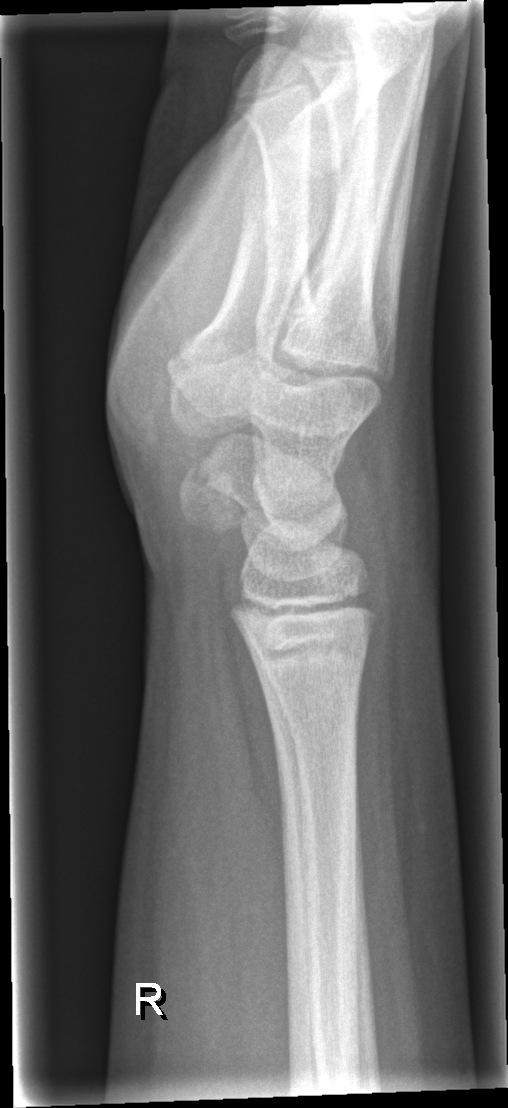 Lateral | Rt pediatric wrist radiograph | age 12.8 y, male | 508x1108.
Fx: none.